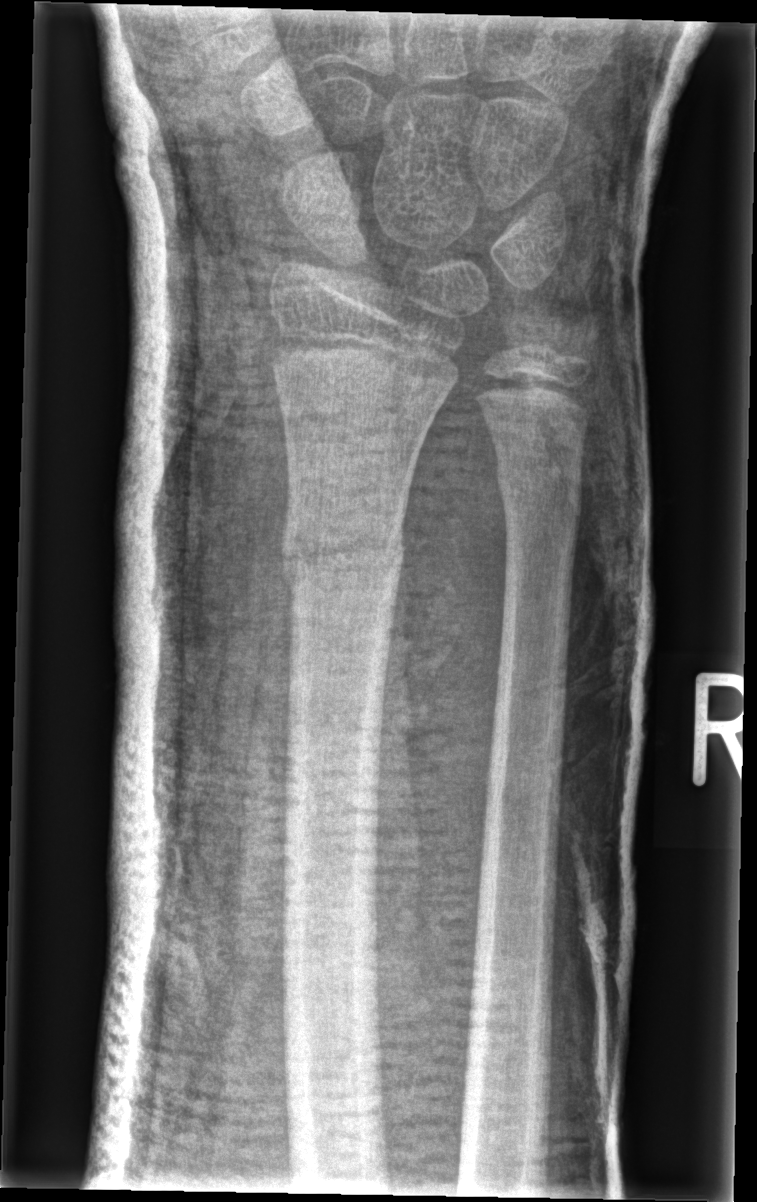 AP view; Rt wrist plain film; age 10.5 y, boy; cast present; 109.0 mm image width; 757 by 1202 pixels.
Fracture classified AO/OTA 23r-M/3.1; 23u-M/2.1.
Two Fx at bbox(275, 511, 410, 590); bbox(493, 451, 585, 504).